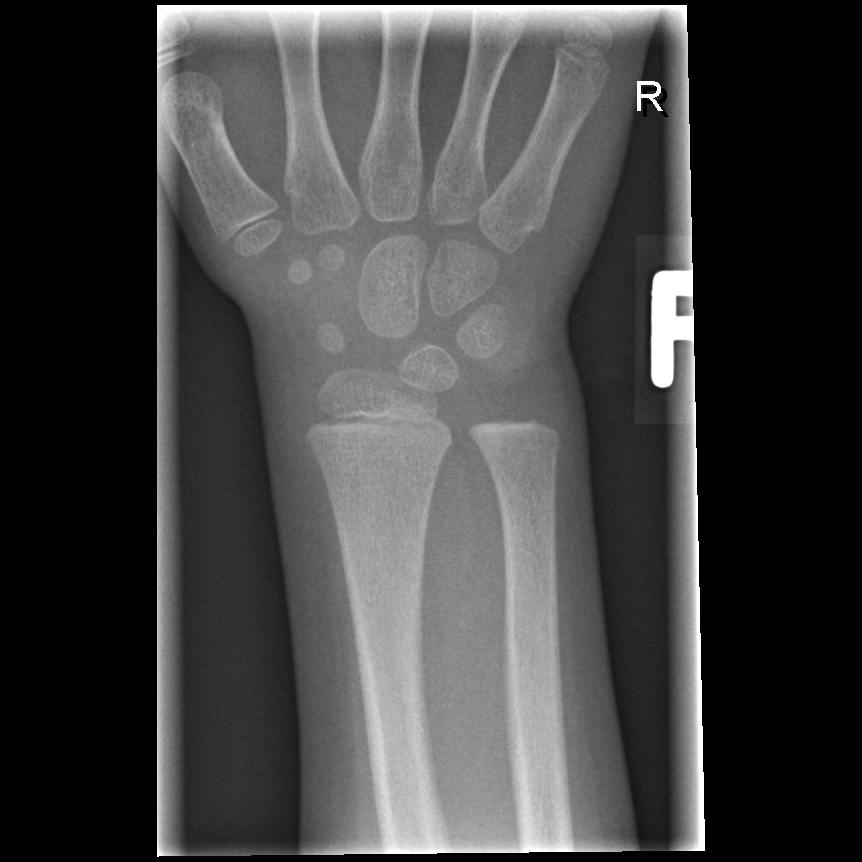 Right wrist radiograph, frontal, age 4.4 y, female
Fracture = none labeled